Lt plain radiograph of the wrist | frontal projection | male, 14.5 yo | follow-up study | cast present

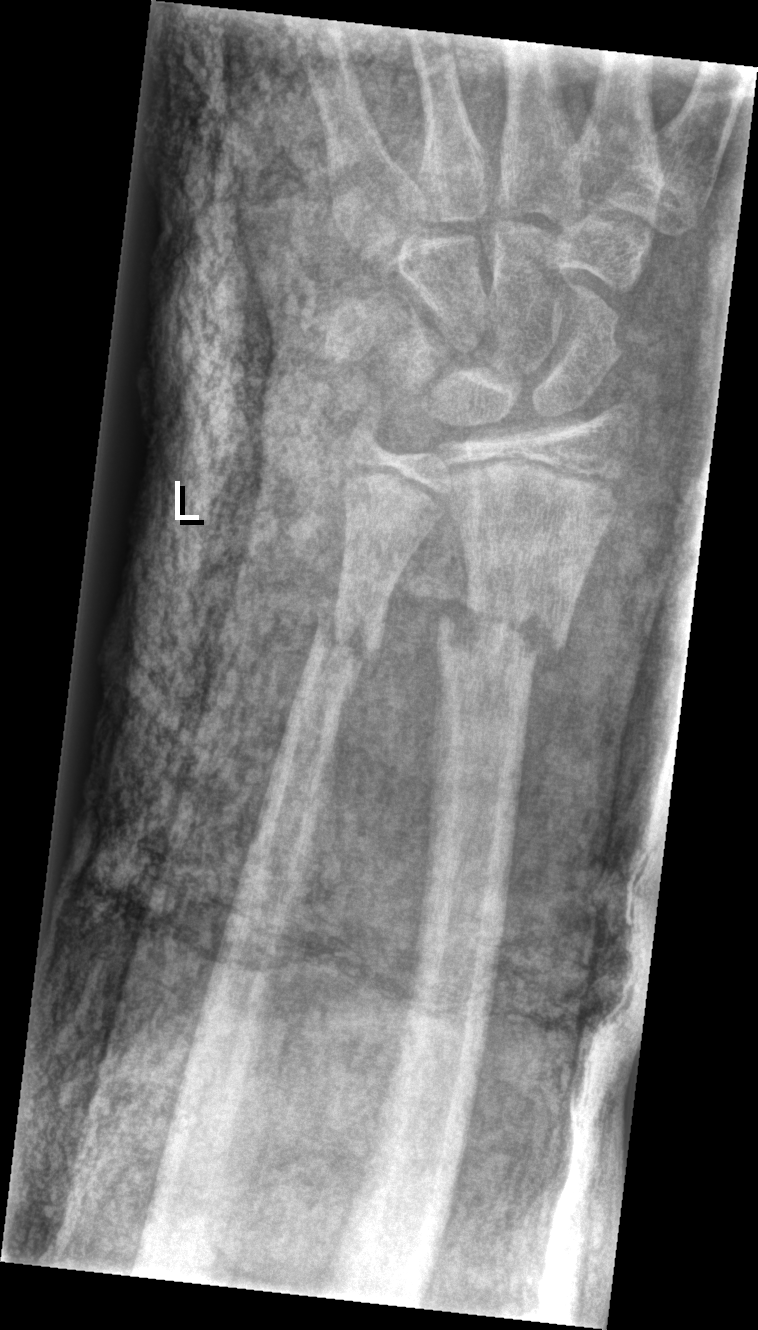
{"fracture": "2 @ [434, 582, 571, 687] [309, 593, 386, 679]"}